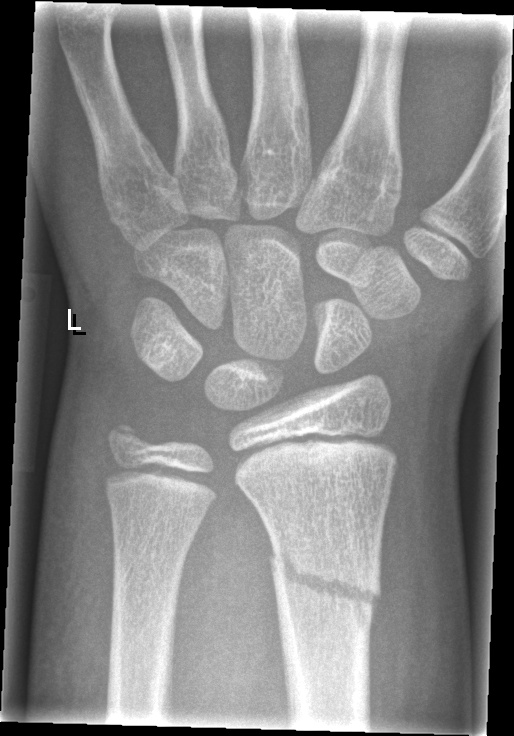

PA/AP | L wrist plain film | acquired on Siemens —
AO/OTA classification: 23r-M/3.1; 23u-E/7.
Fx identified at [266, 536, 384, 636], [102, 418, 150, 464].